Right plain radiograph of the wrist · lat · pediatric patient (girl, age 9.5) · index exam: 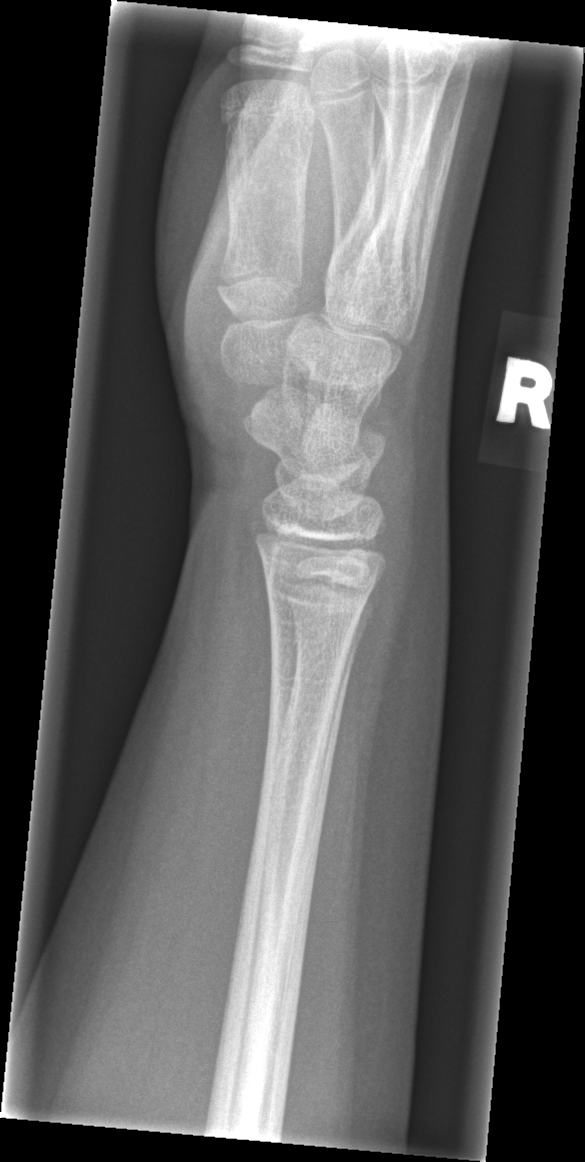

{"fracture": "none labeled"}